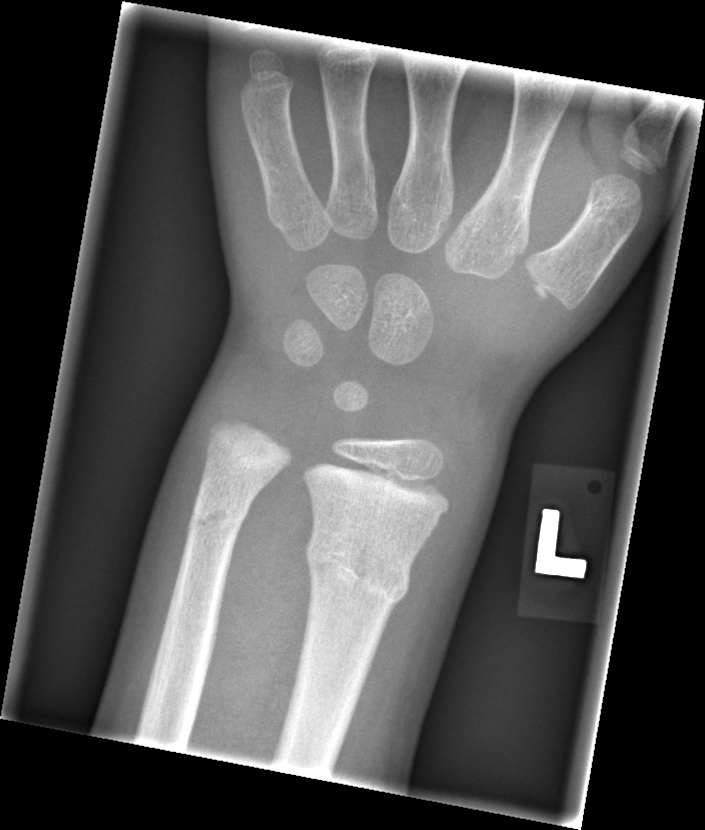
Lt plain radiograph of the wrist, PA/AP view, presentation radiograph, detector: Siemens.
  # coordinates are [x1, y1, x2, y2] in image pixels
  fracture: (304, 530, 415, 612) (183, 499, 252, 538)
  ao: 23-M/2.1